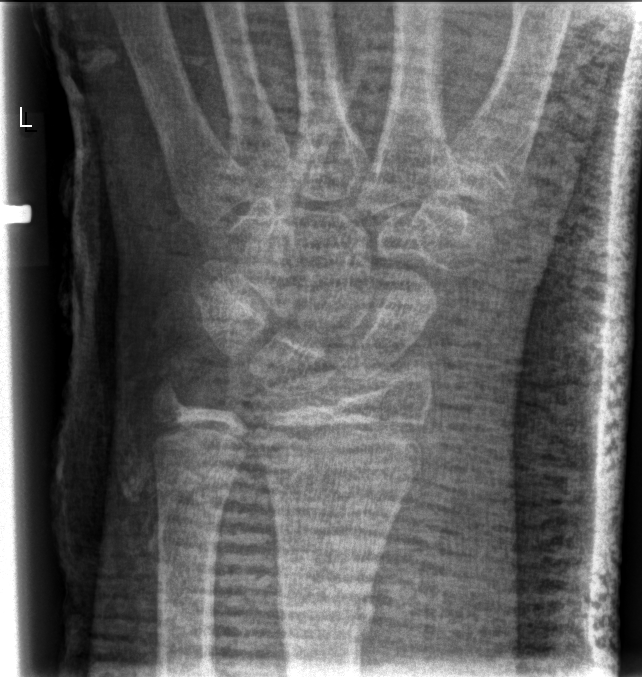

PA/AP projection | left wrist radiograph | age 10.4 y, girl | image size 642x677 —
(boxes as x1,y1,x2,y2 (top-left / bottom-right, pixel units))
AO classification: 23r-M/2.1; 23u-E/7
fracture: 1 @ (270, 573, 384, 642)